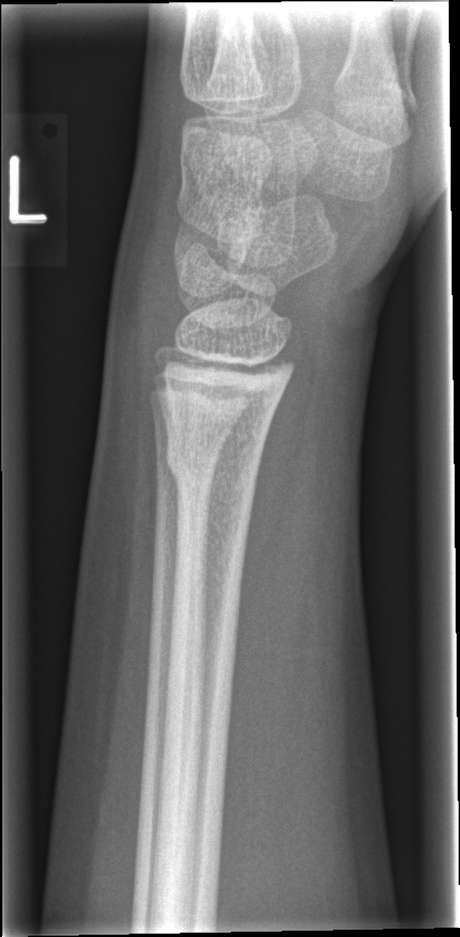 Lateral view · left wrist X-ray:
Pixel coordinates, top-left origin, xyxy.
AO/OTA classification: 23r-M/2.1.
Fracture: (left=161, top=435, right=267, bottom=488).